Left wrist X-ray; AP view; 111.0 mm image width:
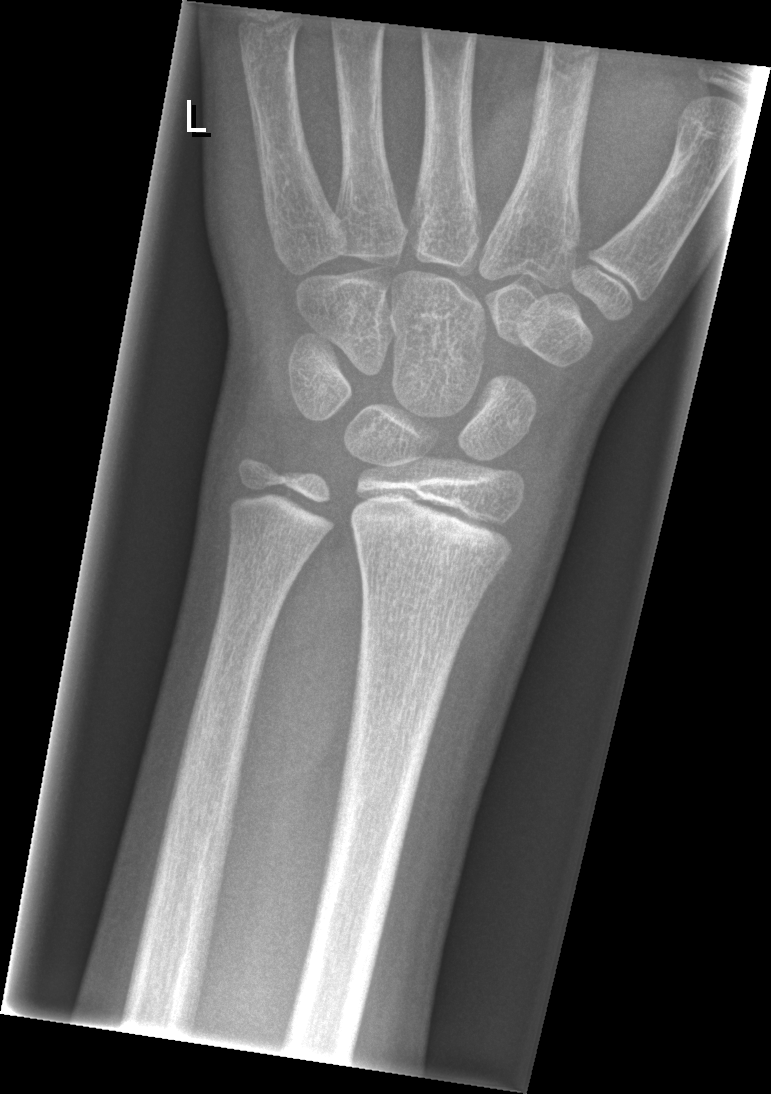
AO code 23r-M/2.1.
Fracture: present but not clearly seen in this view.